Frontal view; left wrist plain film; age 13.1 y, boy; index exam 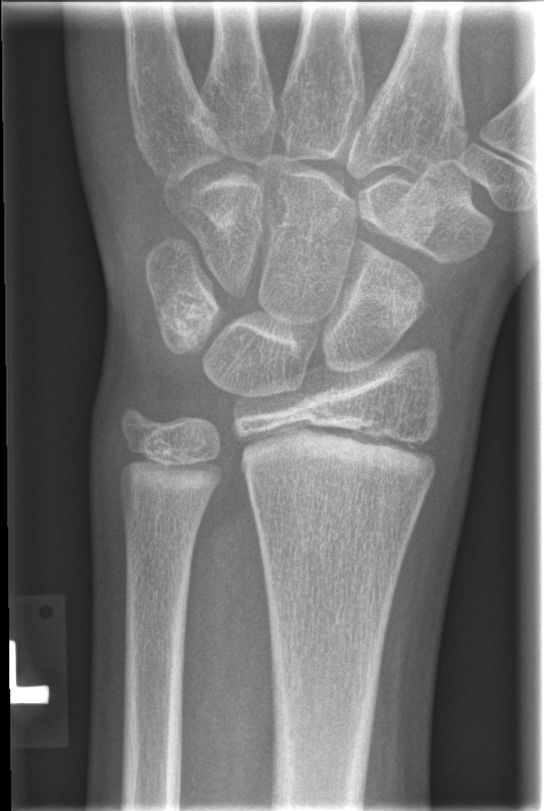
Findings: No fracture labeled.